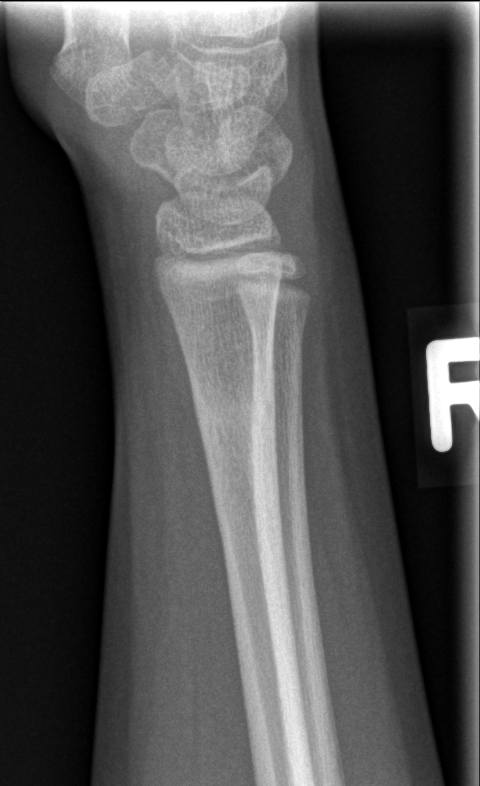 Lat projection · right wrist plain radiograph of the wrist · follow-up.
One bone fracture at bbox(189, 363, 281, 456).
Fracture classified AO/OTA 23-M/3.1.